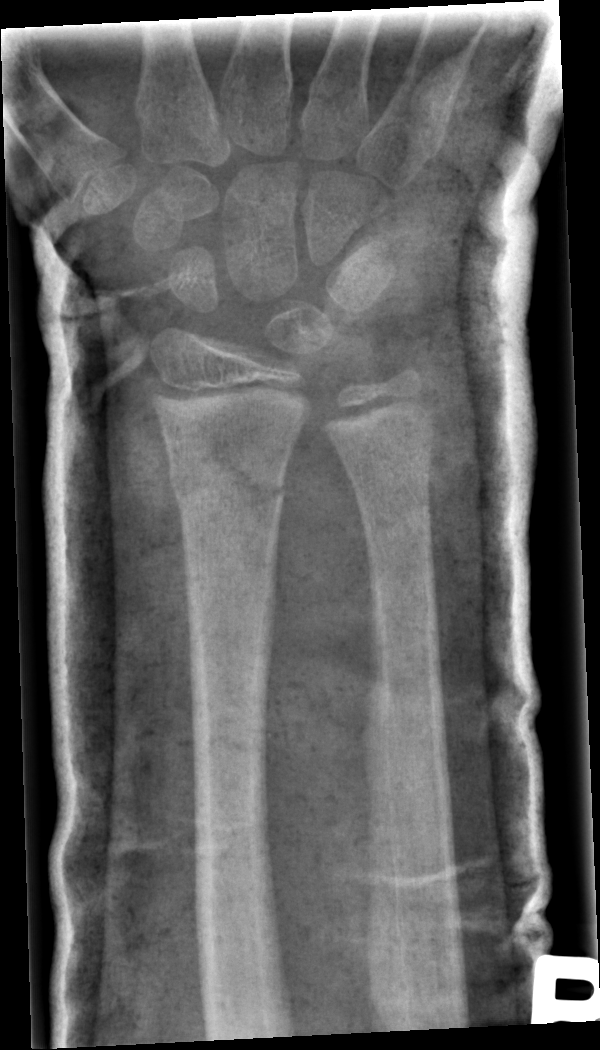

Right wrist XR · PA/AP projection · in cast · Siemens · image size 600x1050.
FINDINGS — (bounding boxes in image-pixel xyxy) One bone fracture at <164,461>-<292,525>. Fracture classified AO/OTA 23r-M/3.1.